Left wrist plain radiograph of the wrist, 13.8y F, 423 by 848 pixels:

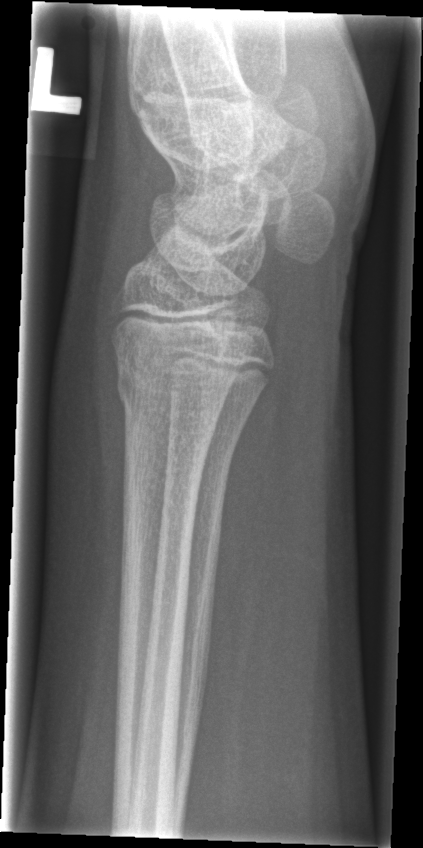 Fx: 1 @ 109,365,232,418
AO code: 23r-M/2.1